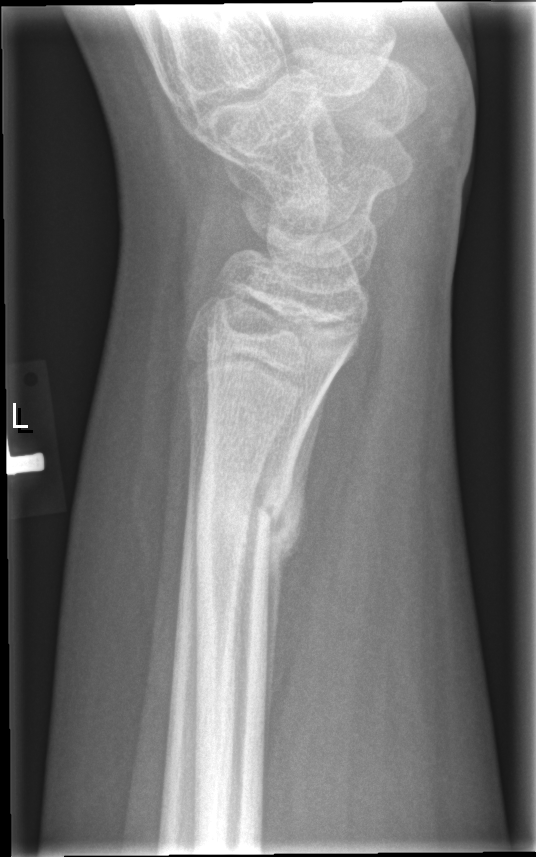
L wrist XR · lat —
- One periosteal reaction at 263 385 329 777.
- AO/OTA classification: 23r-M/3.1.
- One fracture at 191 463 308 559.